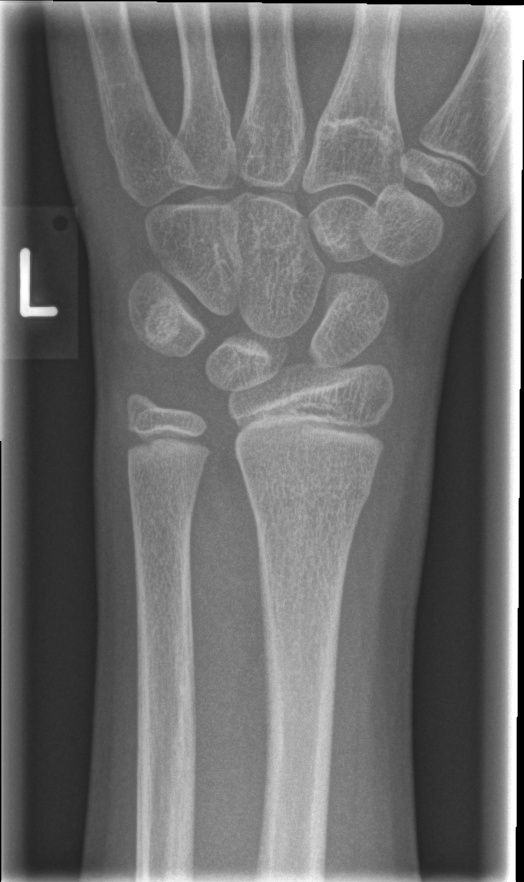

L wrist radiograph · PA/AP projection · age 9.5 y, girl:
Bone fracture — 240 469 377 519.